Rt wrist plain film · PA view · pediatric patient (female, age 5.4).

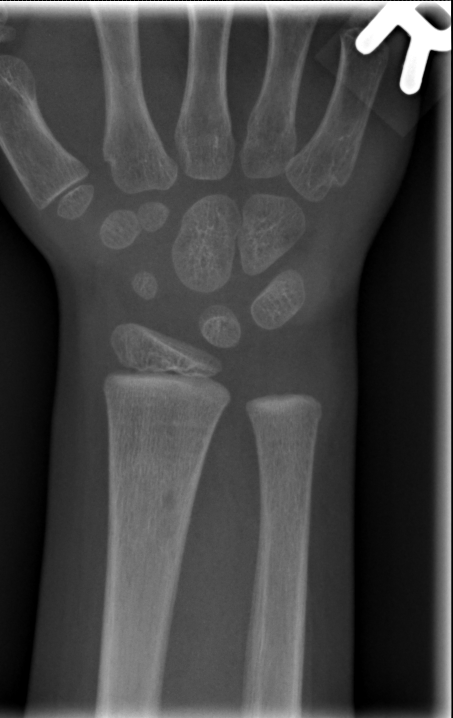
{"boneanomaly": "103,452,203,545", "fracture": "present but not clearly seen in this view"}